Lt wrist XR, lat, boy, 6.2 yo, image size 404x797:
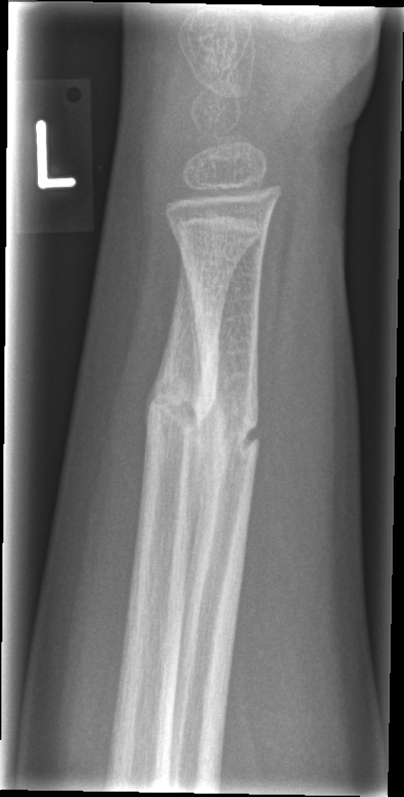 Boxes as x1,y1,x2,y2 (top-left / bottom-right, pixel units).
Decreased bone density (osteopenia).
Periosteal new bone identified at 185,278,214,607.
Two fractures at 142,378,215,448; 197,414,261,466.
AO/OTA classification: 22-D/2.1.